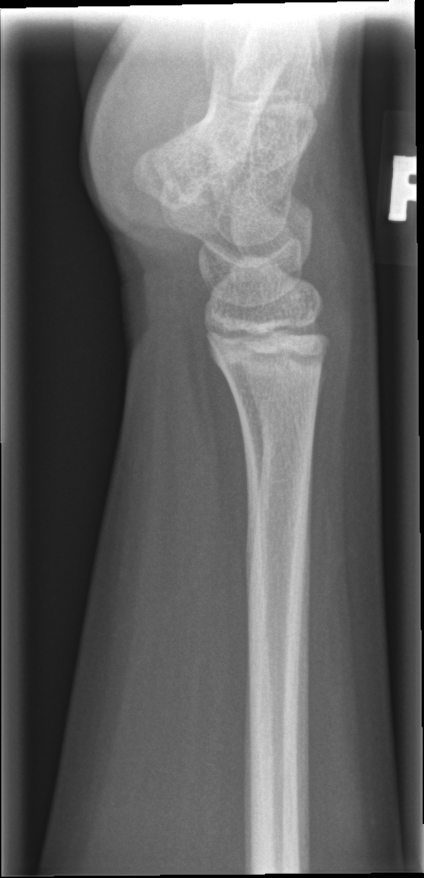 Lateral projection · Rt wrist plain film · 10.7y M · index exam · acquired on Siemens · 61.1 mm image width:
FINDINGS: Fracture: none labeled.